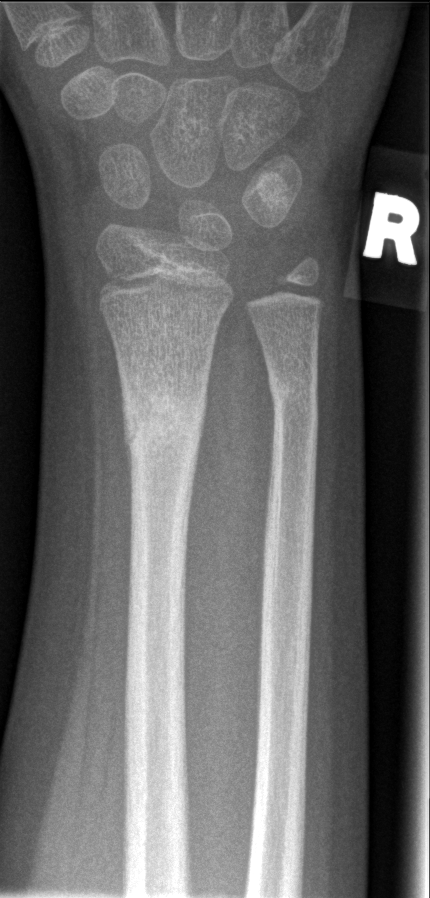
Frontal · Rt wrist plain film:
ao: 23-M/2.1
fracture: <121,386>-<206,462>, <265,365>-<322,411>
osteopenia: present